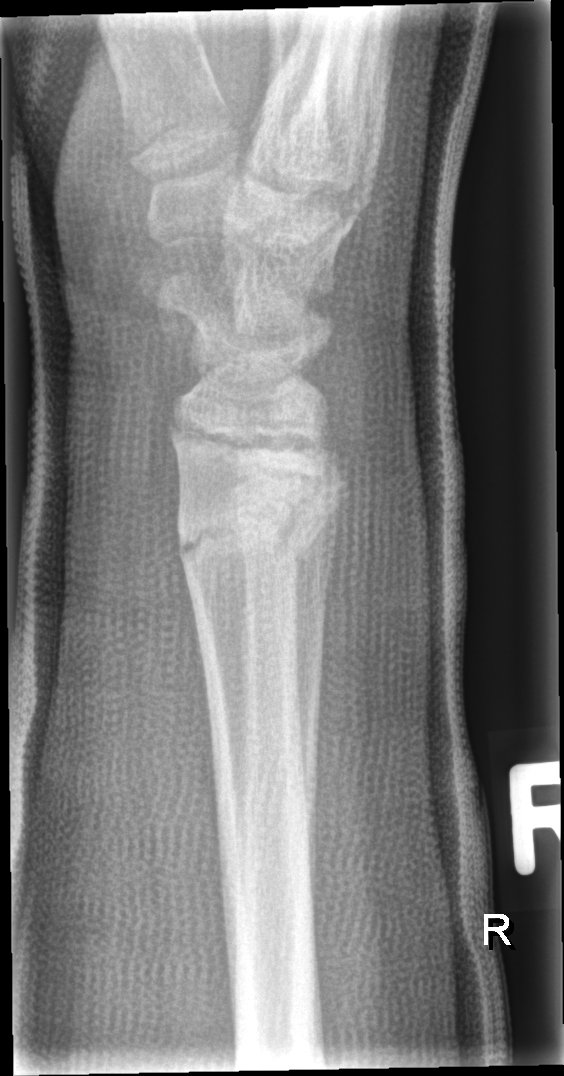 Right pediatric wrist radiograph; lateral; cast present; 564 x 1076 px
bone fracture = 174,510,322,579